PA/AP view; L wrist XR

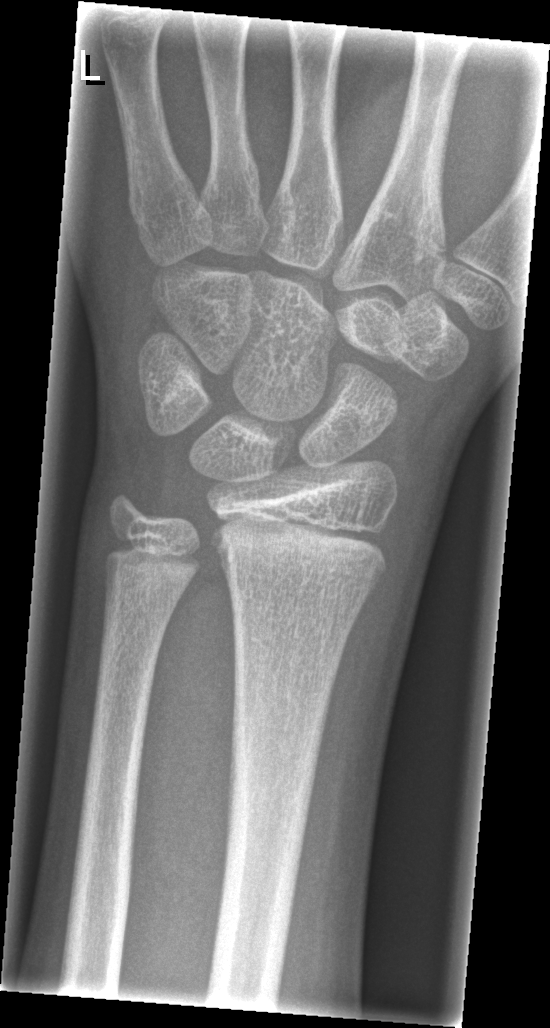 No fracture labeled.